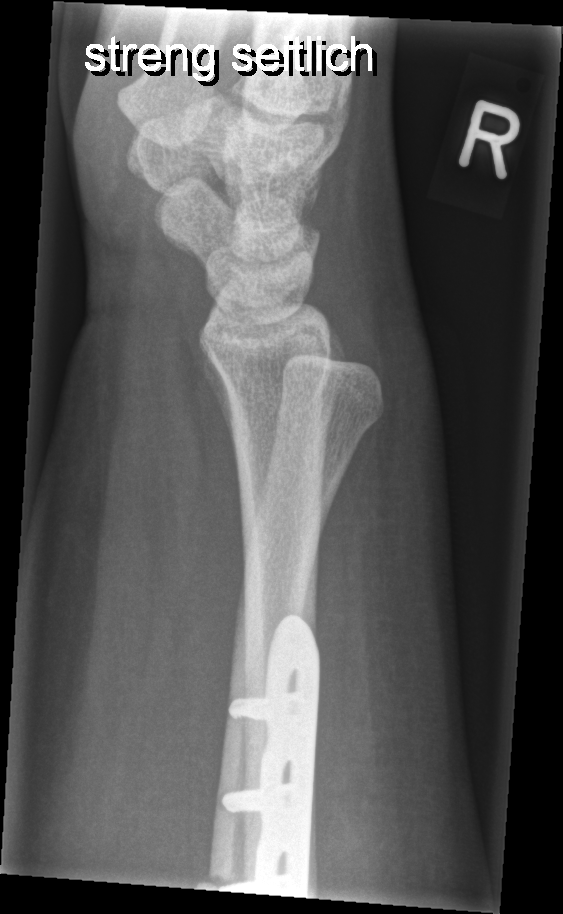

Right wrist radiograph; lat projection; 17.2y F; detector: Siemens.
Findings: Hardware — [x1=210, y1=612, x2=322, y2=897]. No fracture annotation.